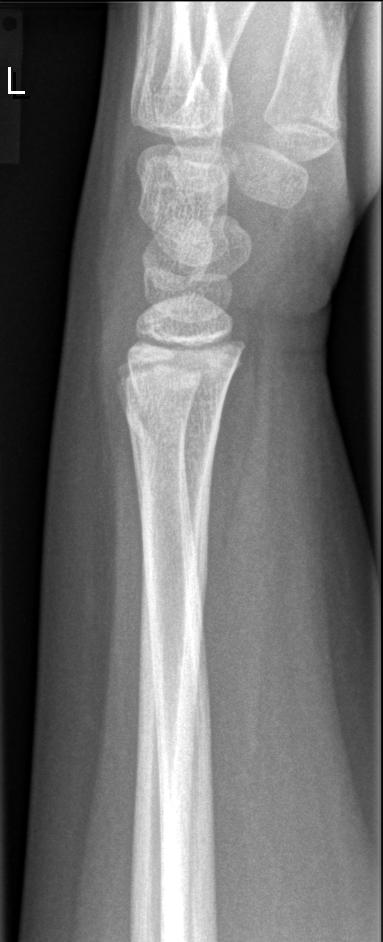

L wrist X-ray | lat | age 8.2 y, female.
(boxes as x1,y1,x2,y2 (top-left / bottom-right, pixel units))
Bone fracture = 1 @ 120 382 221 459